Lat | left wrist X-ray | age 9.8 y, girl | in cast | 72.9 mm image width — 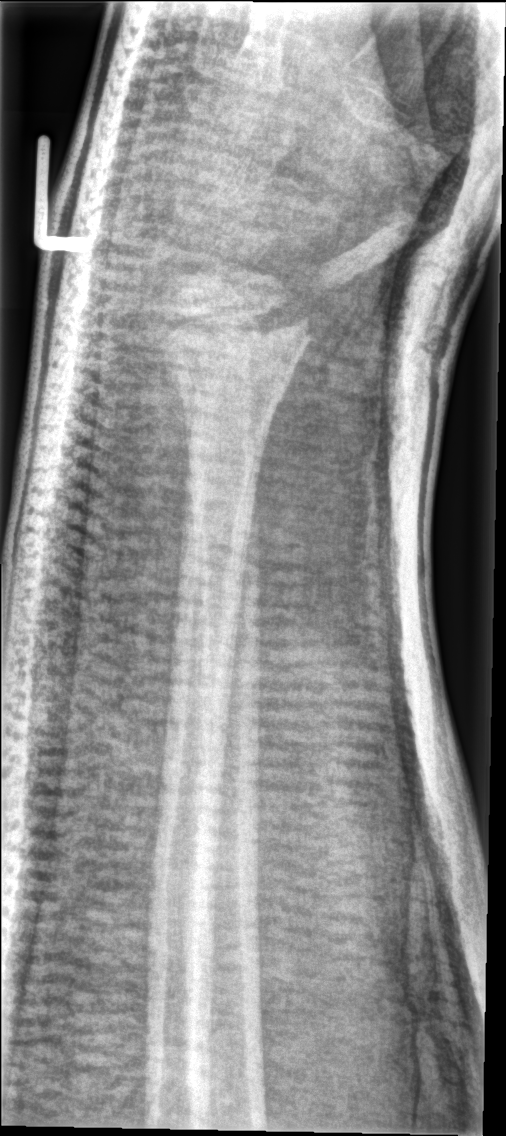 * Pixel coordinates, top-left origin, xyxy.
* Fracture: 141 291 315 402.
* AO code 23r-E/2.1; 23u-E/7.